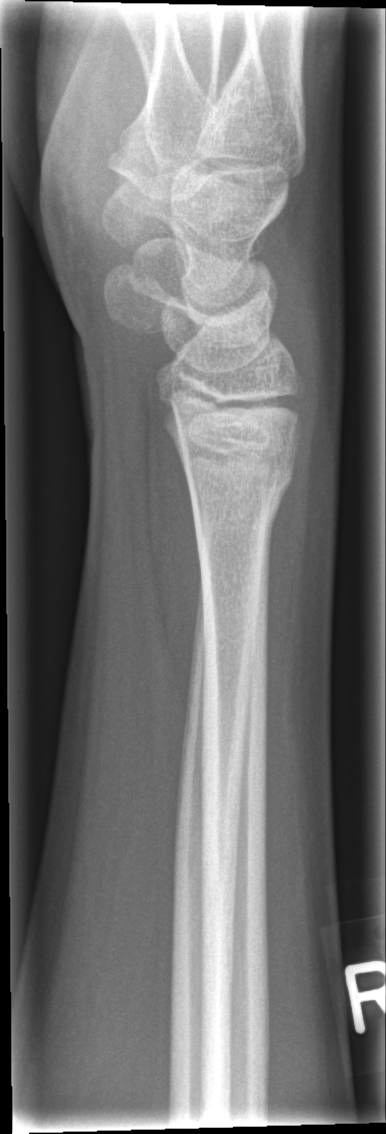
Lat view | Rt wrist XR | age 13.9 y, male | presentation radiograph | image size 386x1134 —
Pixel coordinates, top-left origin, xyxy. Fx — [174, 433, 302, 523]. AO/OTA classification: 23r-M/2.1.